Right wrist radiograph · lat projection · age 8.7 y, boy

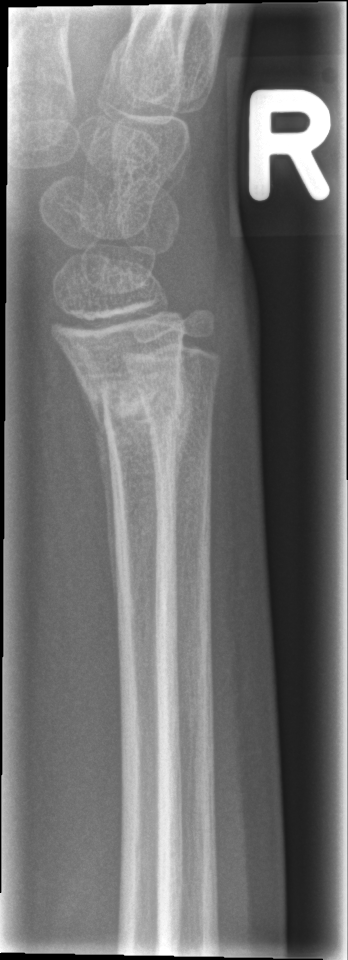 Bounding boxes in image-pixel xyxy. Periosteal thickening — (74, 368, 119, 632) (176, 338, 196, 524). AO code 23r-M/3.1. Bone fracture — (90, 386, 189, 450).